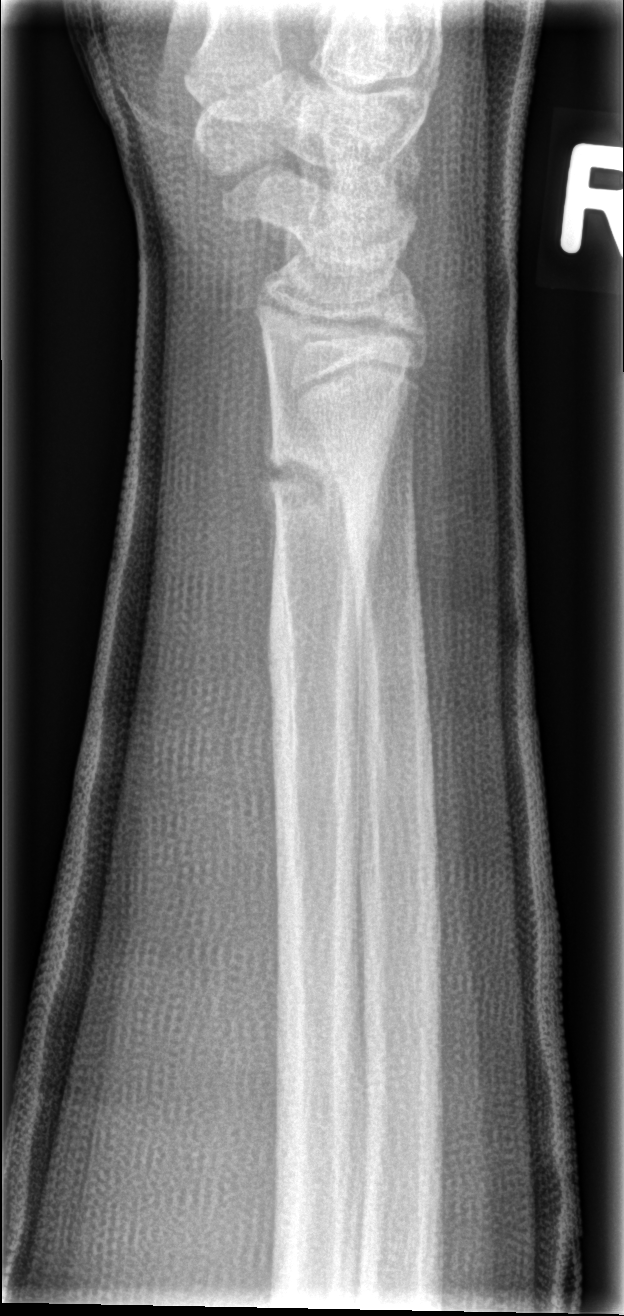 Lat | Rt wrist plain film | follow-up | 624 x 1316 px
Periosteal thickening identified at [x1=351, y1=394, x2=408, y2=703], [x1=260, y1=367, x2=296, y2=585]. AO/OTA classification: 23r-M/3.1; 23u-E/7. Bone fracture identified at [x1=255, y1=428, x2=387, y2=532].